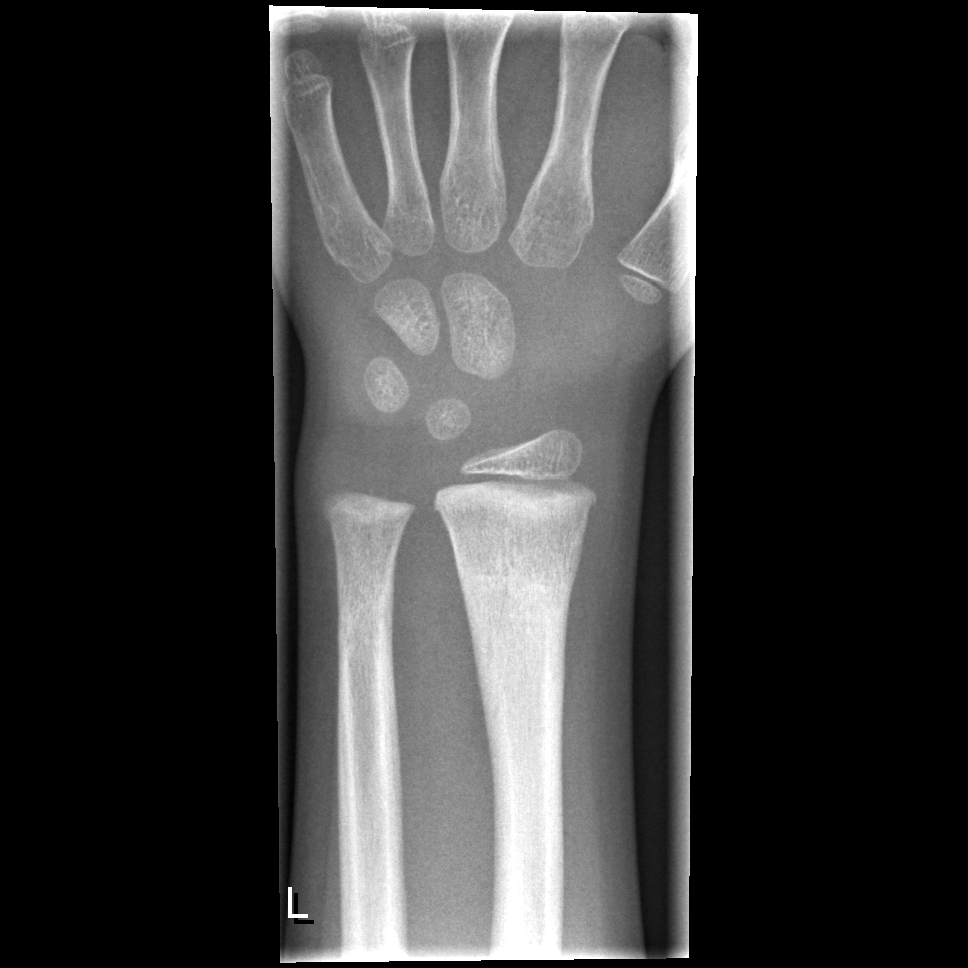
Left wrist radiograph · PA/AP projection · pediatric patient (boy, age 5.3) —
Two bone fractures at 454 548 579 625
  334 567 397 637.
Fracture classified AO/OTA 23-M/3.1.